Left wrist radiograph; posteroanterior projection; 8.3y F; imaged through cast; image size 724x842:

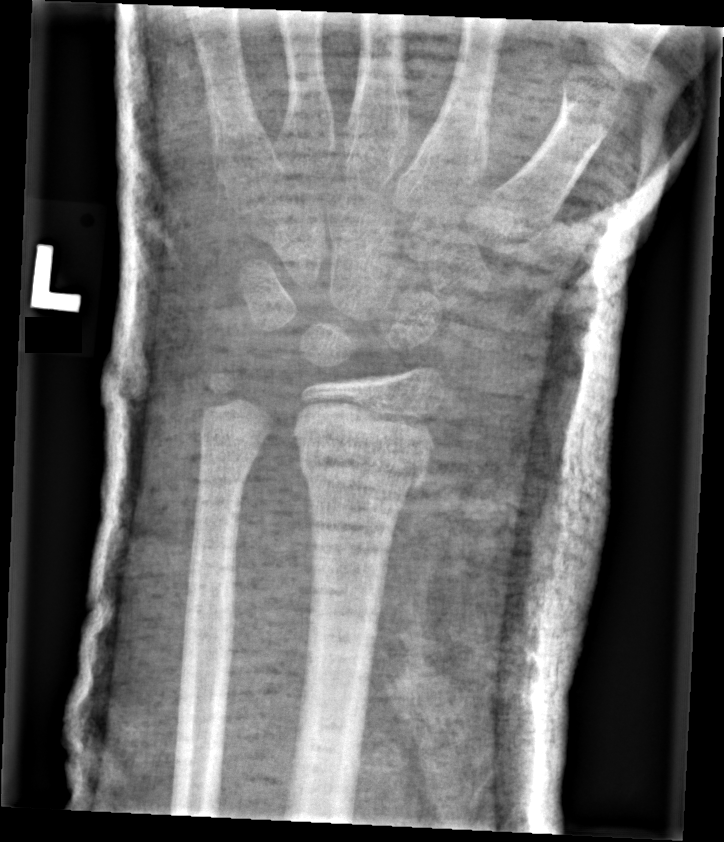

(bounding boxes in image-pixel xyxy)
Q: Any fracture seen?
A: Bone fracture identified at (left=292, top=417, right=434, bottom=505)
Q: AO code?
A: AO code 23r-E/2.1